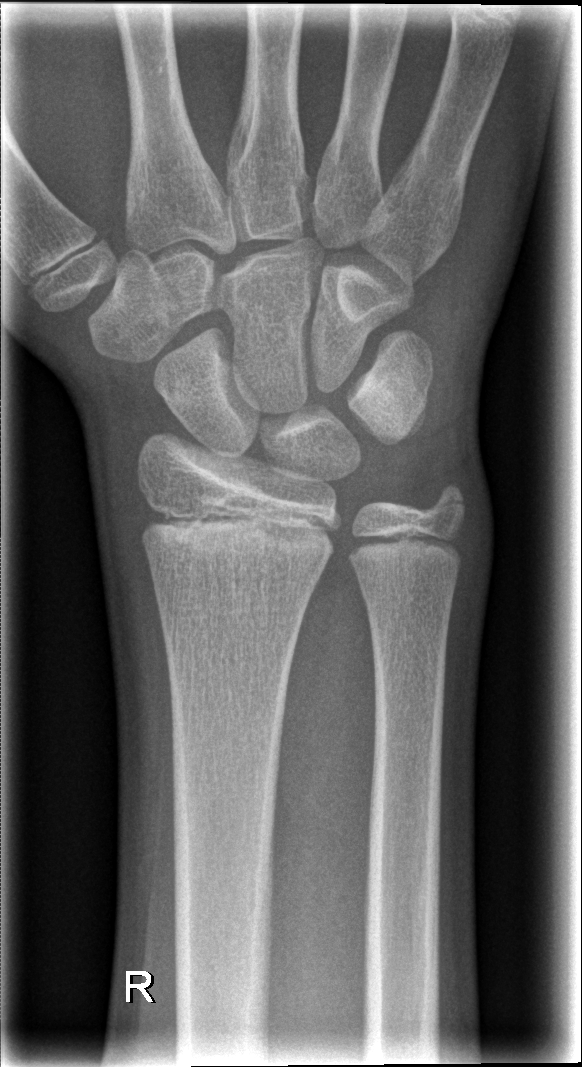

PA, Rt wrist XR, index exam, image width 83.8 mm —
Findings: Fracture classified AO/OTA 23u-E/7. Fx — <418,476>-<476,540>.